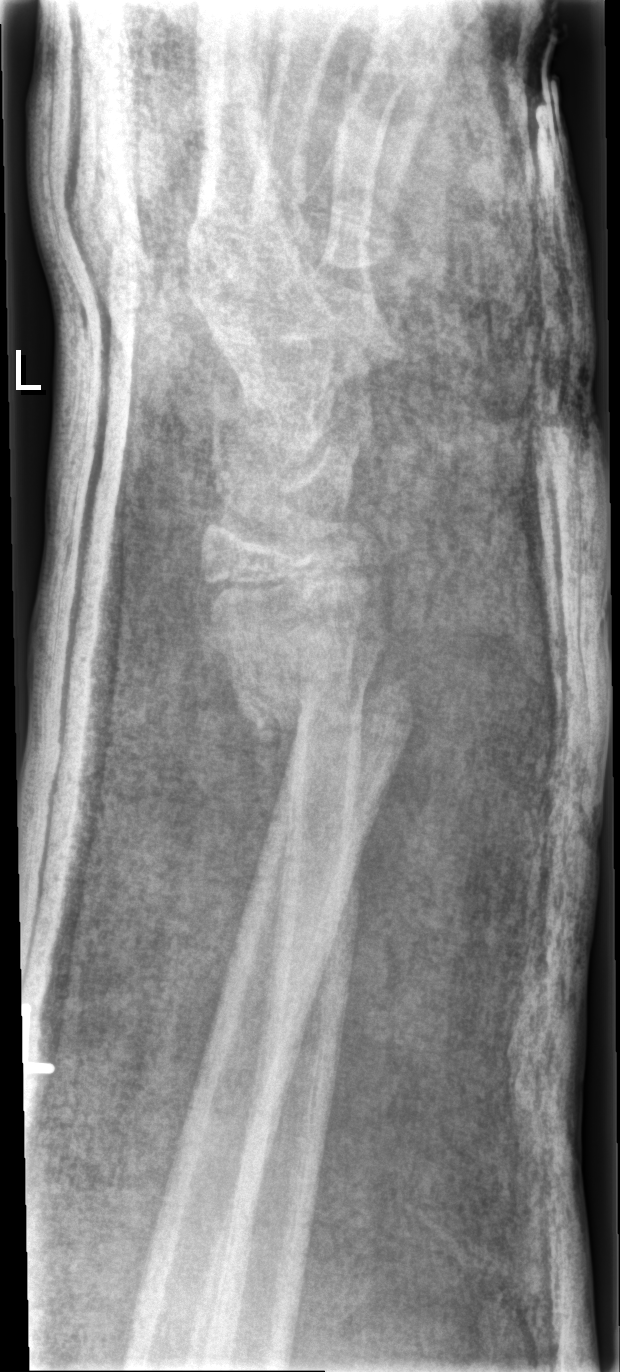 Lat view | Lt wrist plain film | image 89.3 mm wide | image size 620x1372.
Findings: (pixel coordinates, top-left origin, xyxy) Fx identified at 220 644 423 780.